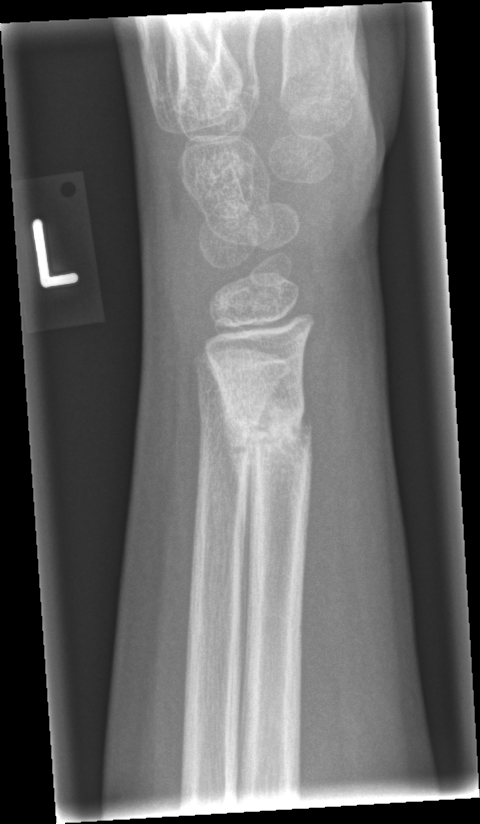 Left wrist pediatric wrist radiograph · lat projection · 5.9y F.
  # bounding boxes in image-pixel xyxy
  ao: 23r-M/3.1; 23u-M/2.1
  fracture: 2 @ bbox(225, 396, 315, 485), bbox(195, 389, 268, 429)
  osteopenia: present
  periostealreaction: 1 @ bbox(216, 374, 255, 555)